R wrist plain film · lateral projection · follow-up · 565 x 688 px: 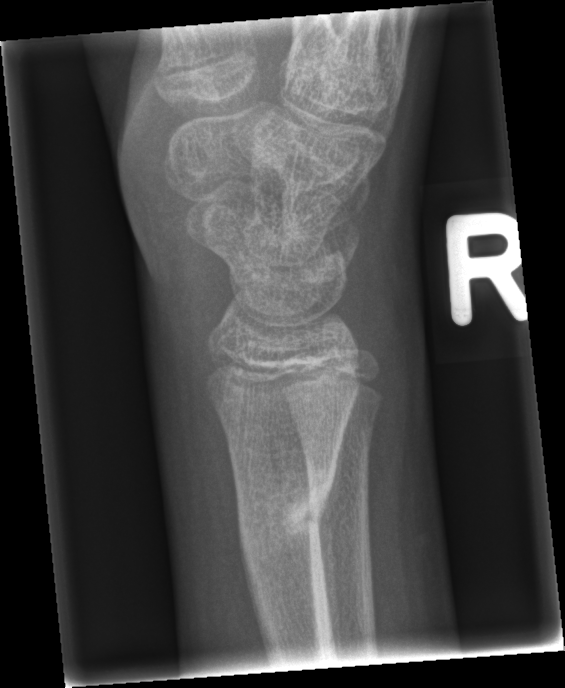 {"fracture": "(233, 468, 338, 572)", "osteopenia": "present", "ao": "23r-M/2.1; 23u-E/7", "periostealreaction": "1 @ (315, 425, 349, 658)"}